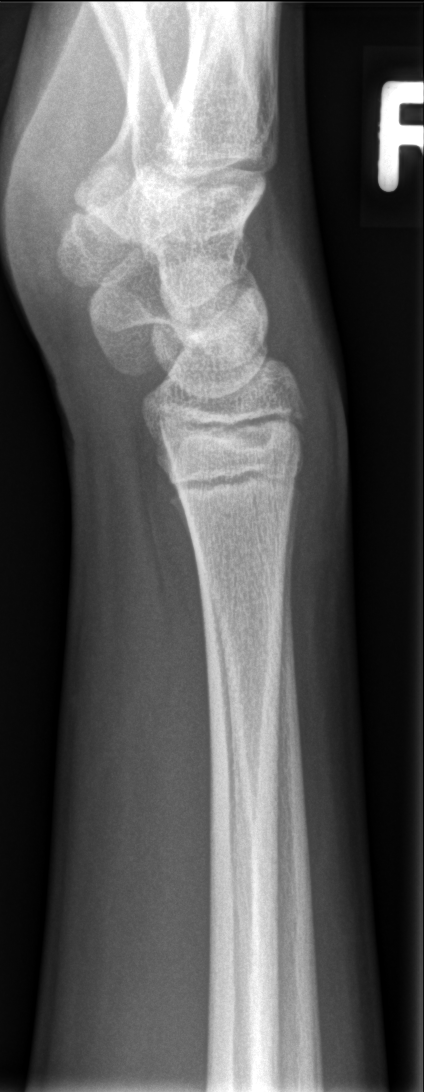

R wrist radiograph, lateral:
Fx: none.